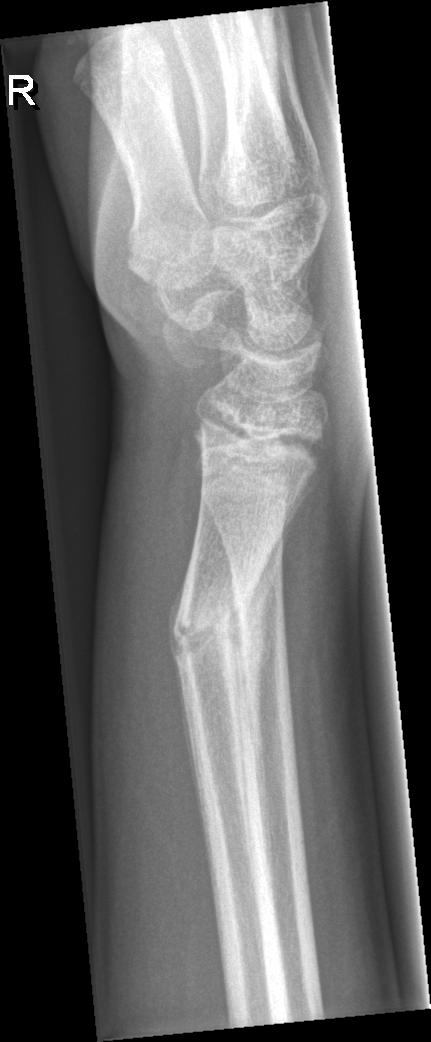

R wrist XR · lat · pediatric patient (female, age 10.6) · subsequent exam:
Q: Is there periosteal reaction?
A: Periosteal reaction identified at bbox(236, 512, 291, 923); bbox(167, 547, 193, 704)
Q: Fracture present?
A: Fx identified at bbox(164, 581, 251, 669)
Q: Is there osteopenia?
A: Osteopenia